Posteroanterior projection; right wrist pediatric wrist radiograph; acquired on Siemens; 81.8 mm image width —

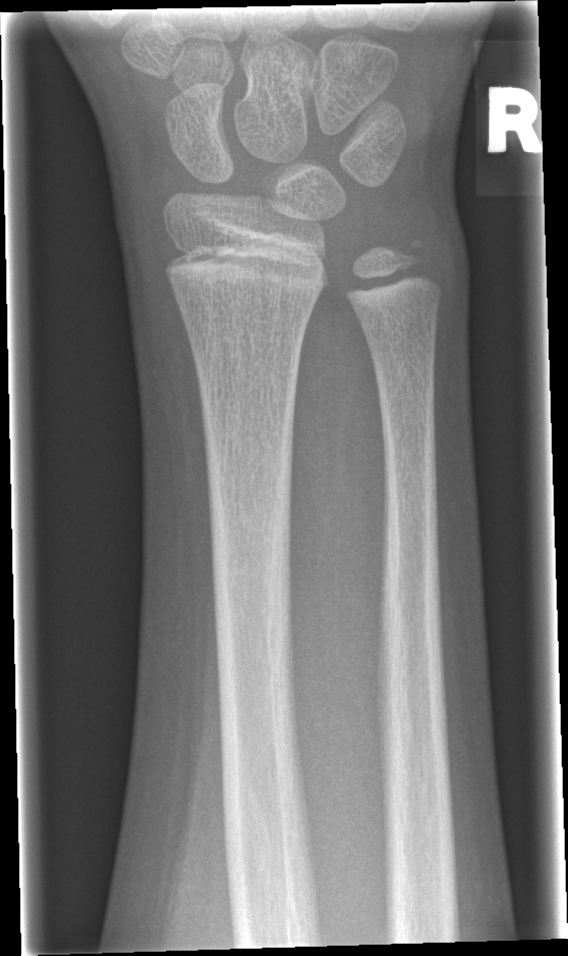
FINDINGS — Fx: none.